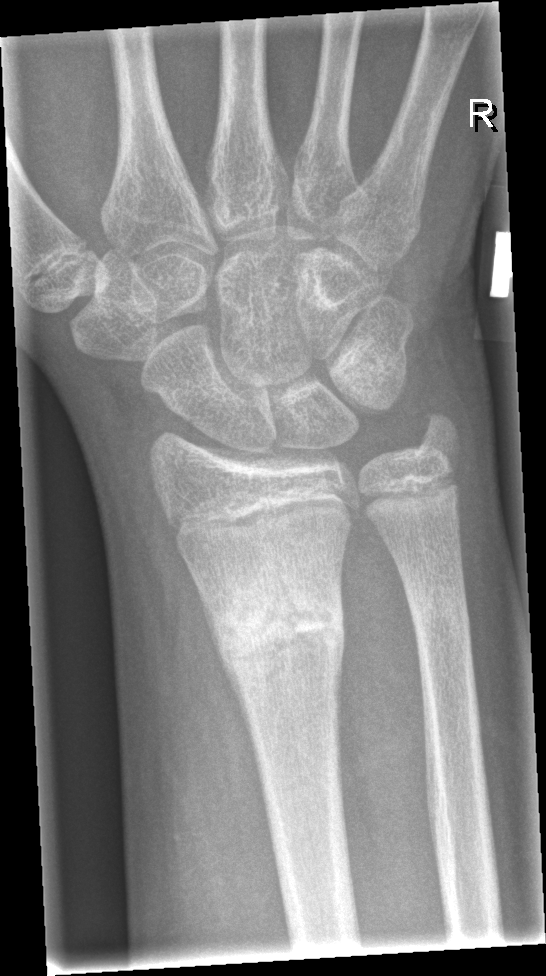

Frontal view · right wrist pediatric wrist radiograph · image width 78.6 mm.
* Periosteal new bone: <195,584>-<256,761>.
* Bone fracture identified at <208,568>-<347,682> <404,582>-<475,636>.